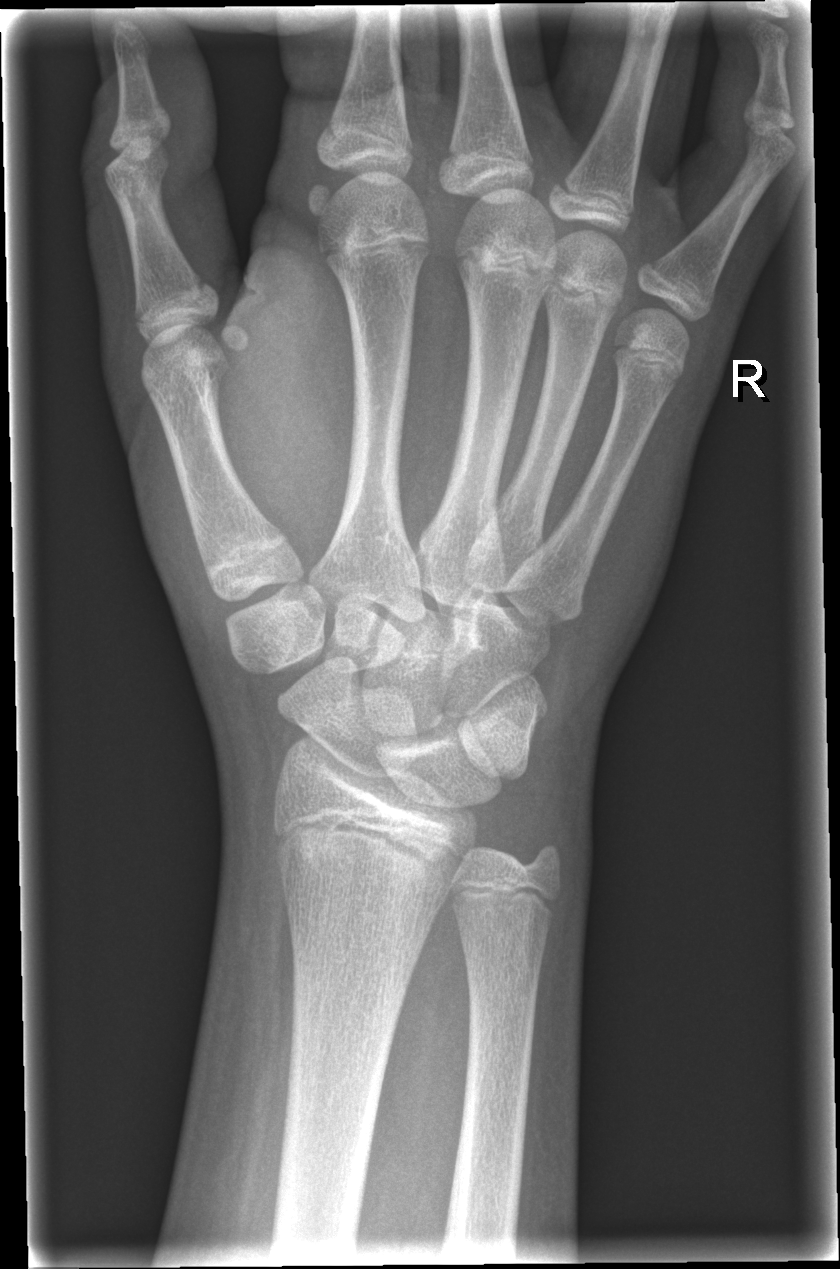

Oblique view · right wrist X-ray · initial study · image 121.0 mm wide —
Fracture = none labeled